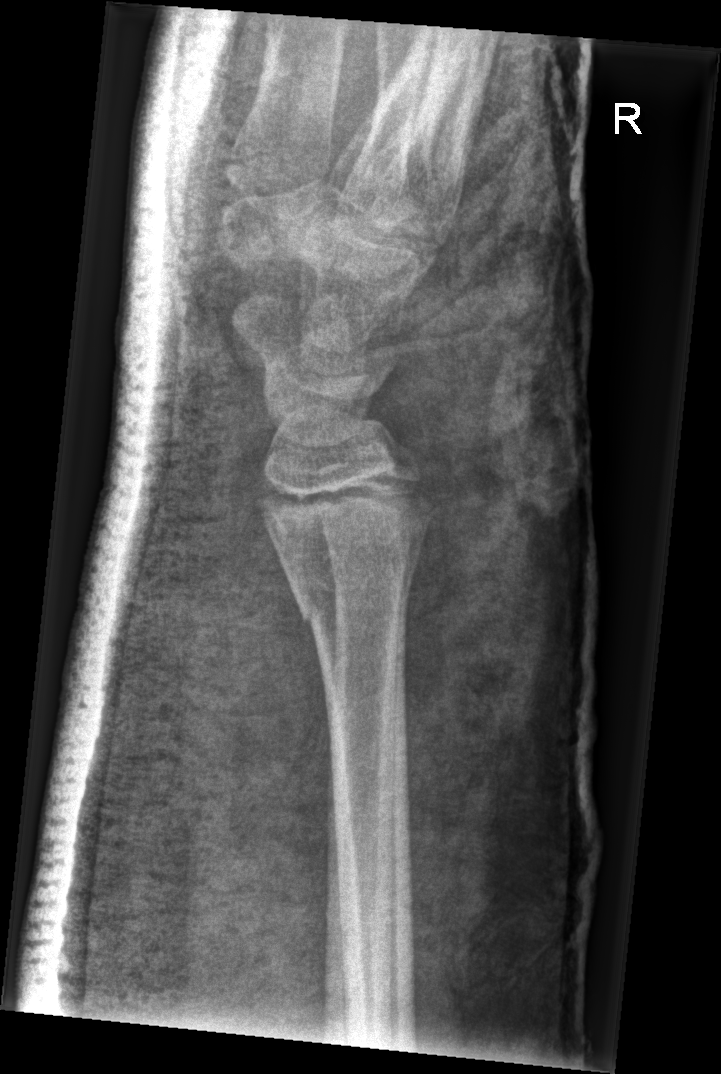

Lat projection; right wrist XR:
Coordinates are [x1, y1, x2, y2] in image pixels.
One bone fracture at (left=290, top=556, right=423, bottom=634).
AO code 23r-M/3.1; 23u-M/2.1.